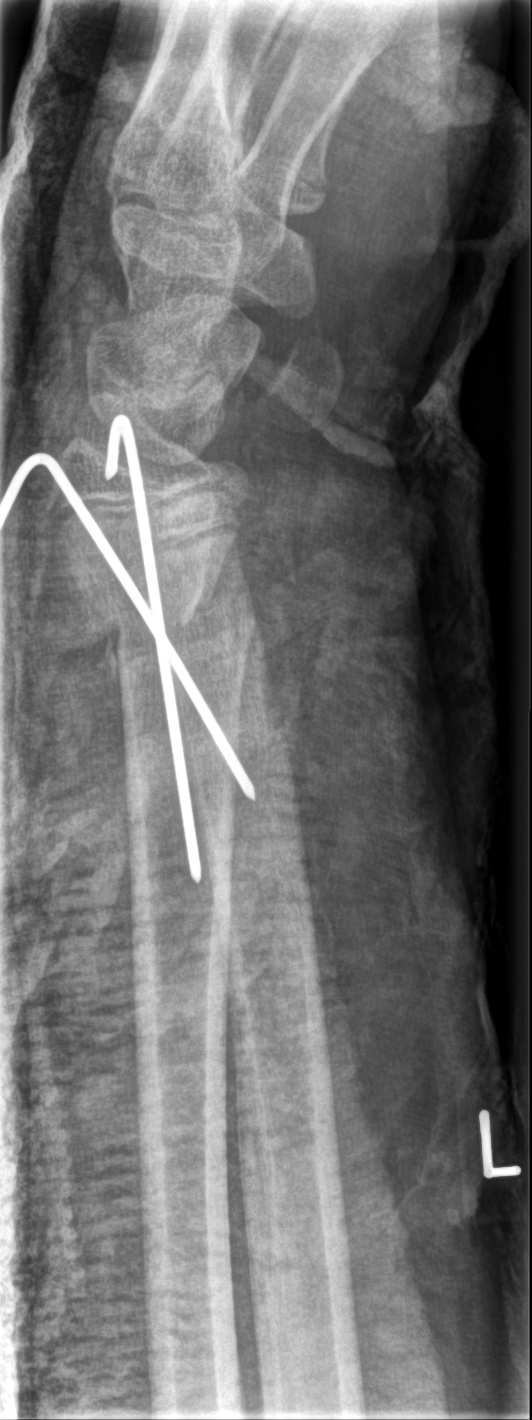

Left wrist XR; lat projection; 15.1y M; follow-up; in cast
AO code: 23r-M/3.1; 23u-M/2.1
Fx: 1 @ <64,554>-<263,644>
Hardware: <0,416>-<254,885>